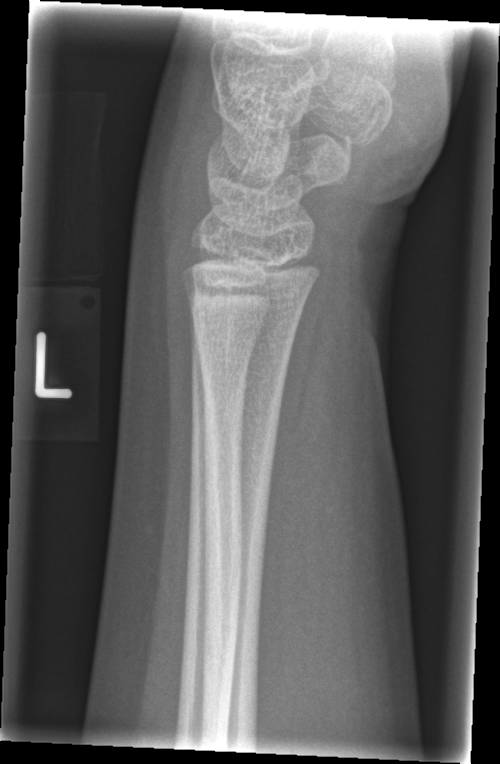
Lateral view, left wrist radiograph —
Fracture: none labeled.